Lt wrist radiograph, lateral projection, female, 12.8 yo, image width 67.5 mm

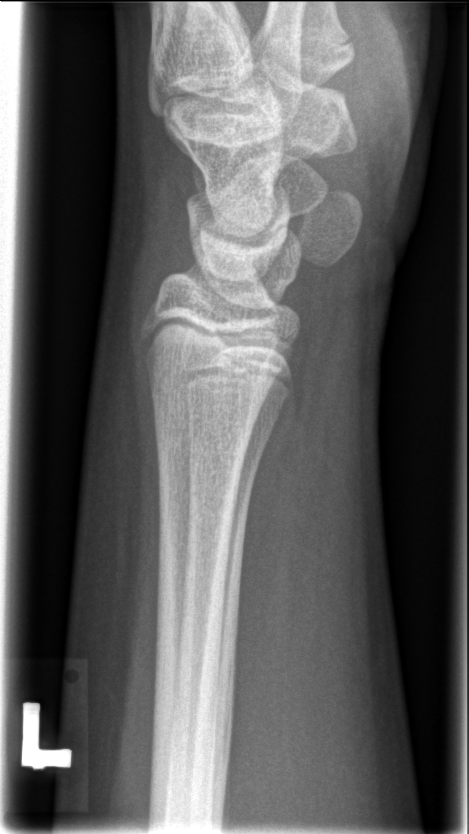 bone fracture = none labeled